L wrist X-ray | PA/AP view | image width 106.0 mm —

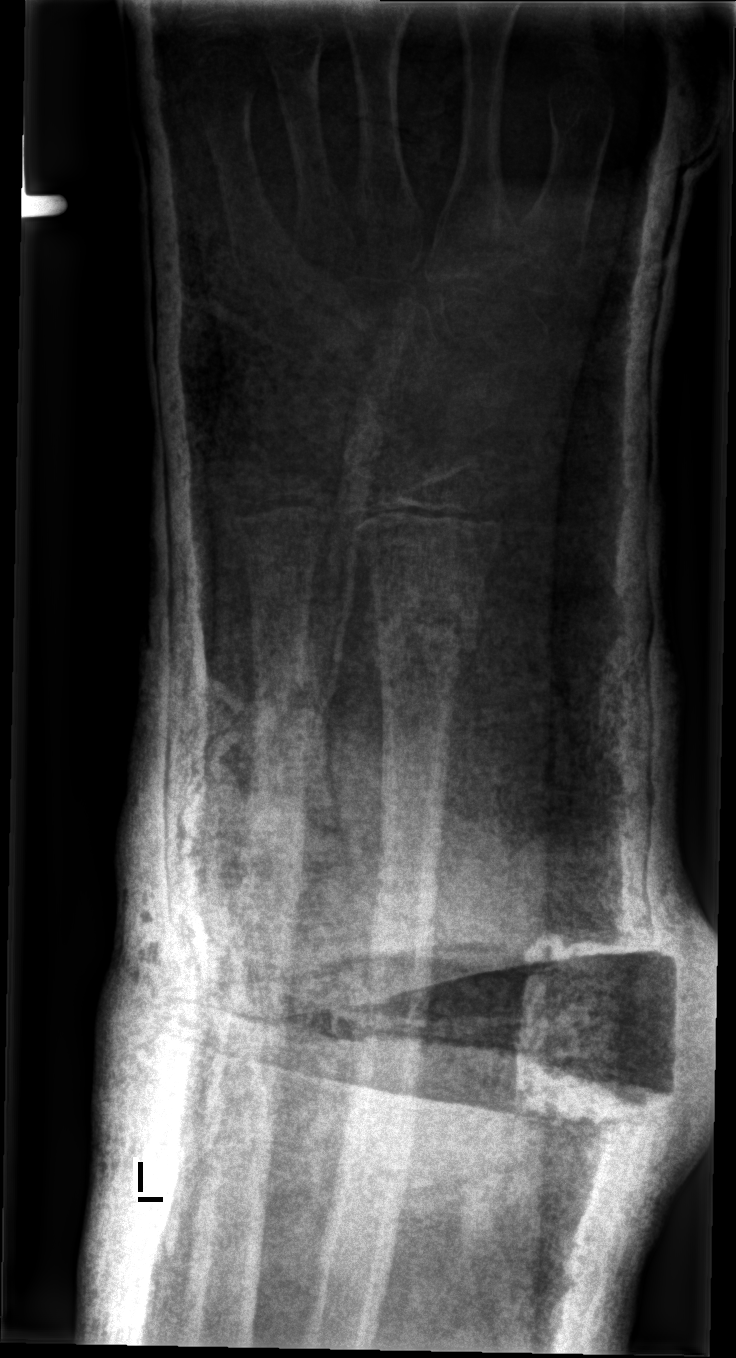 * Bone fracture identified at bbox(366, 589, 486, 672) bbox(245, 660, 321, 725).